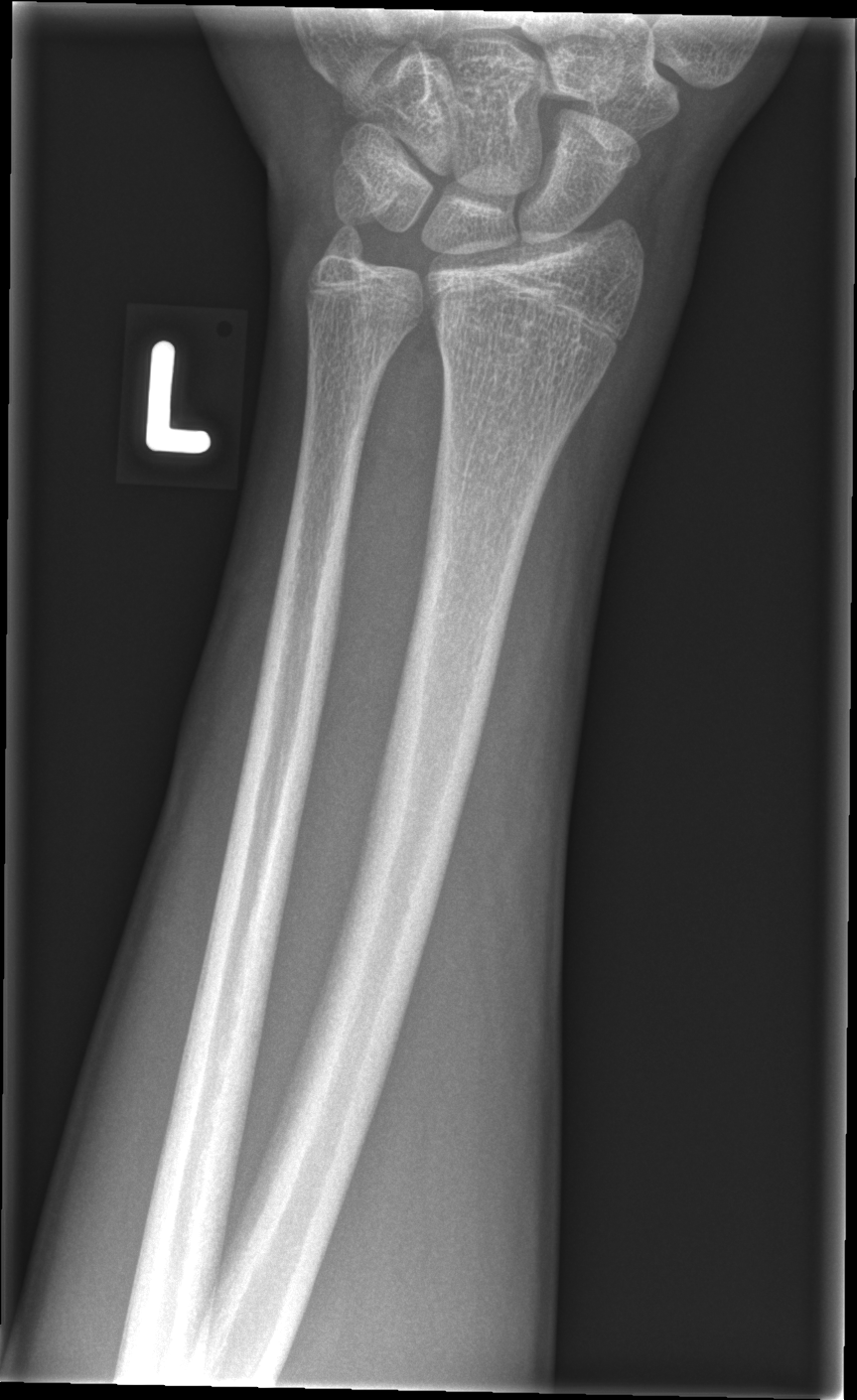 AP projection · left wrist plain film · index exam.
fracture: none labeled